Left wrist X-ray | lateral | age 8.9 y, male | follow-up study | 525x882

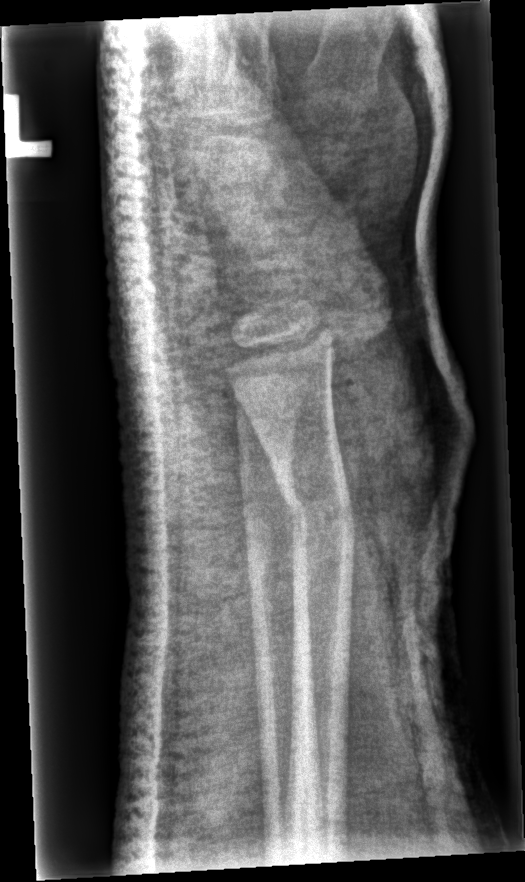 (boxes as x1,y1,x2,y2 (top-left / bottom-right, pixel units))
Q: Any fracture seen?
A: Bone fracture — (left=274, top=478, right=359, bottom=558)
Q: AO code?
A: AO/OTA classification: 23r-M/3.1